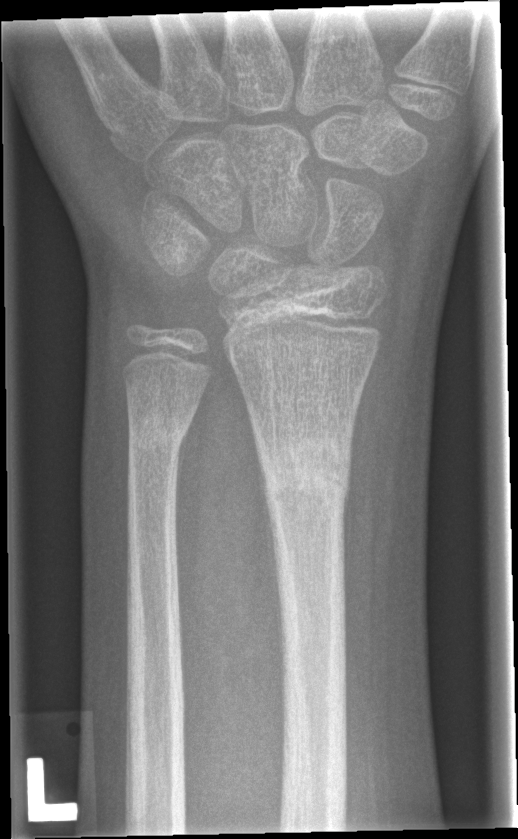 PA projection; Lt wrist plain film; follow-up study.
Q: Locate any periosteal reaction.
A: Periosteal reaction: bbox(255, 443, 285, 684); bbox(174, 414, 196, 539); bbox(342, 473, 353, 633)
Q: Fracture present?
A: Fractures — bbox(250, 424, 357, 521); bbox(123, 397, 197, 465)
Q: Is there osteopenia?
A: Decreased bone density (osteopenia)